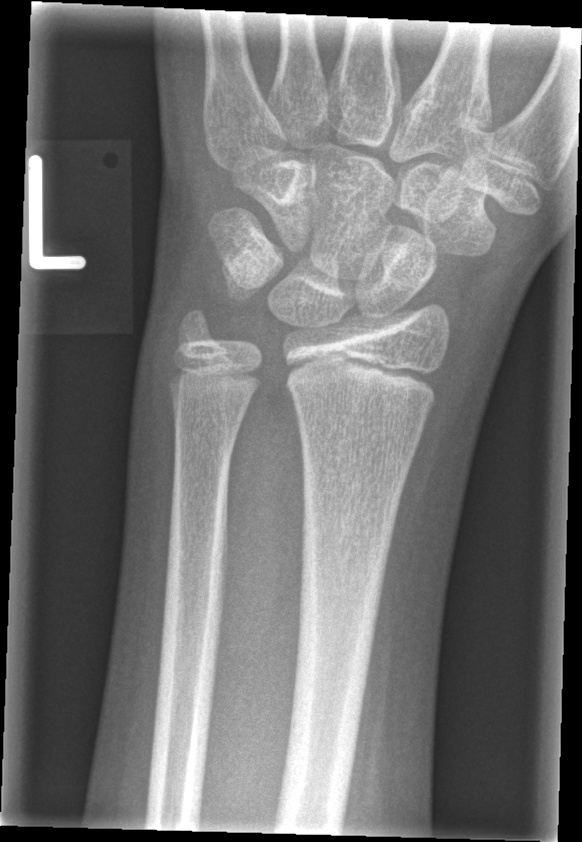
Lt wrist XR, PA, image width 83.8 mm
- No fracture bounding box.